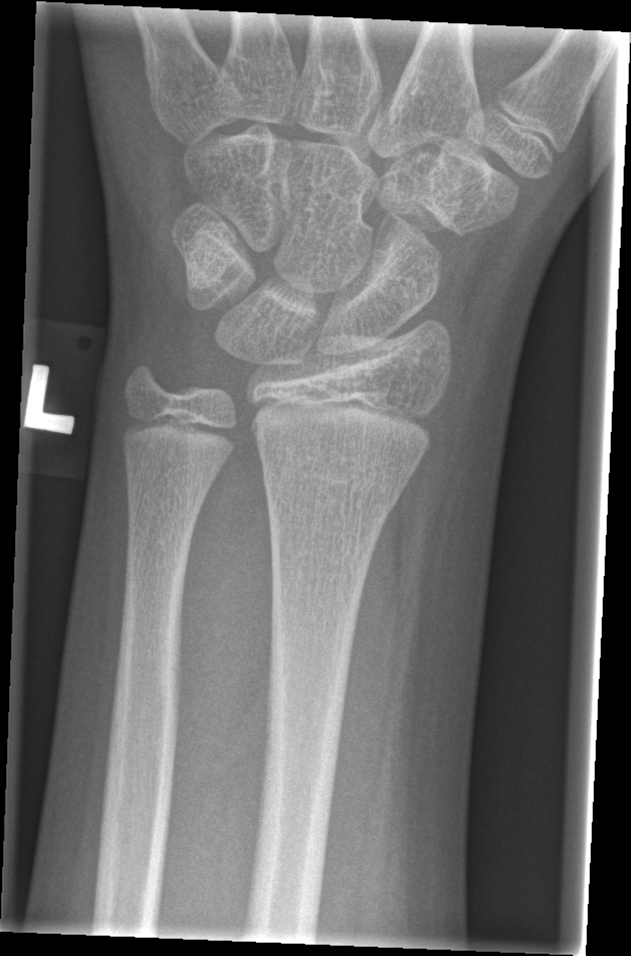 Left wrist pediatric wrist radiograph · posteroanterior view.
• Fracture — [259, 456, 404, 515].